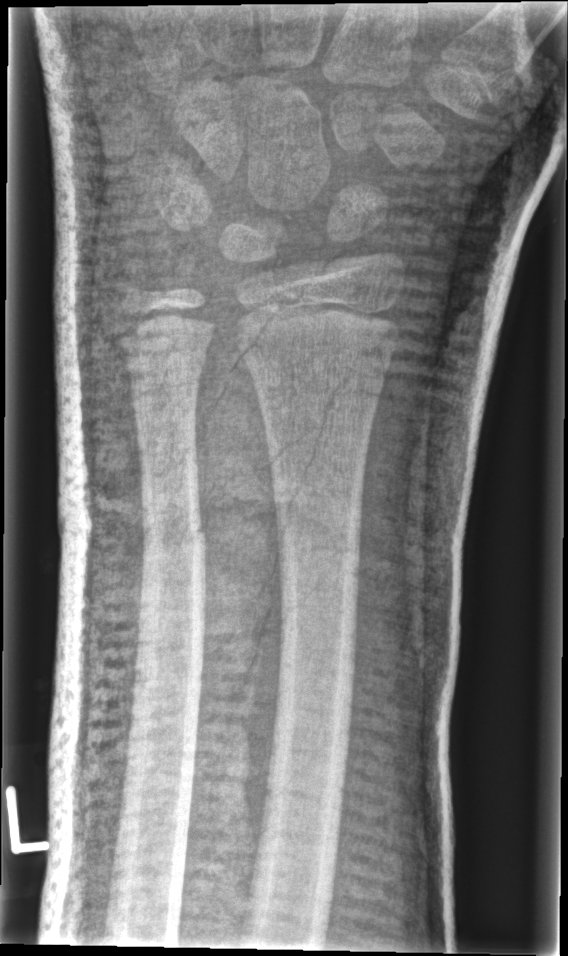 PA projection | L wrist plain film | pediatric patient (male, age 10) | follow-up study:
Findings: One Fx at (135, 498, 212, 575). AO code 22u-D/2.1.